Frontal view | right wrist X-ray | initial study | 482 by 986 pixels. 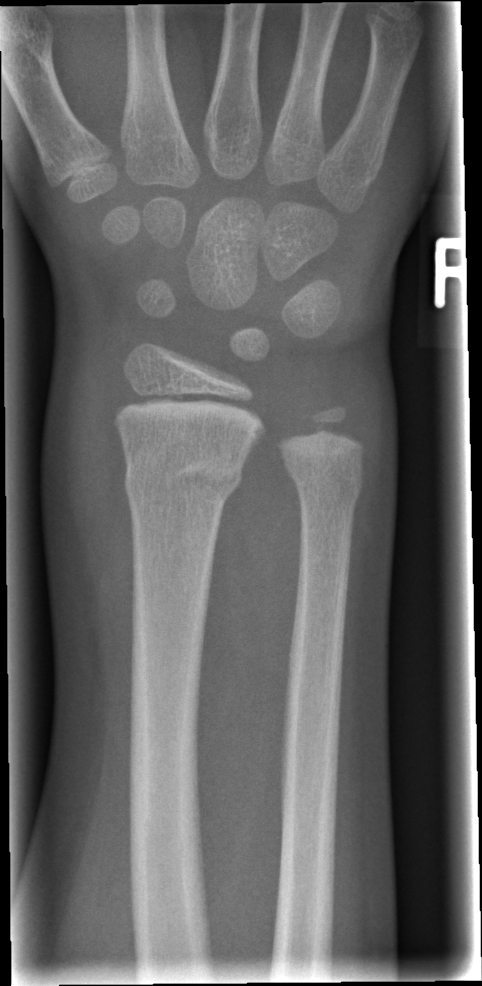

soft-tissue finding: 1 @ (47, 319, 135, 674)
bone fracture: 2 @ (121, 449, 250, 504), (284, 460, 366, 509)
AO classification: 23-M/2.1